Lateral | R wrist XR | acquired on Siemens: 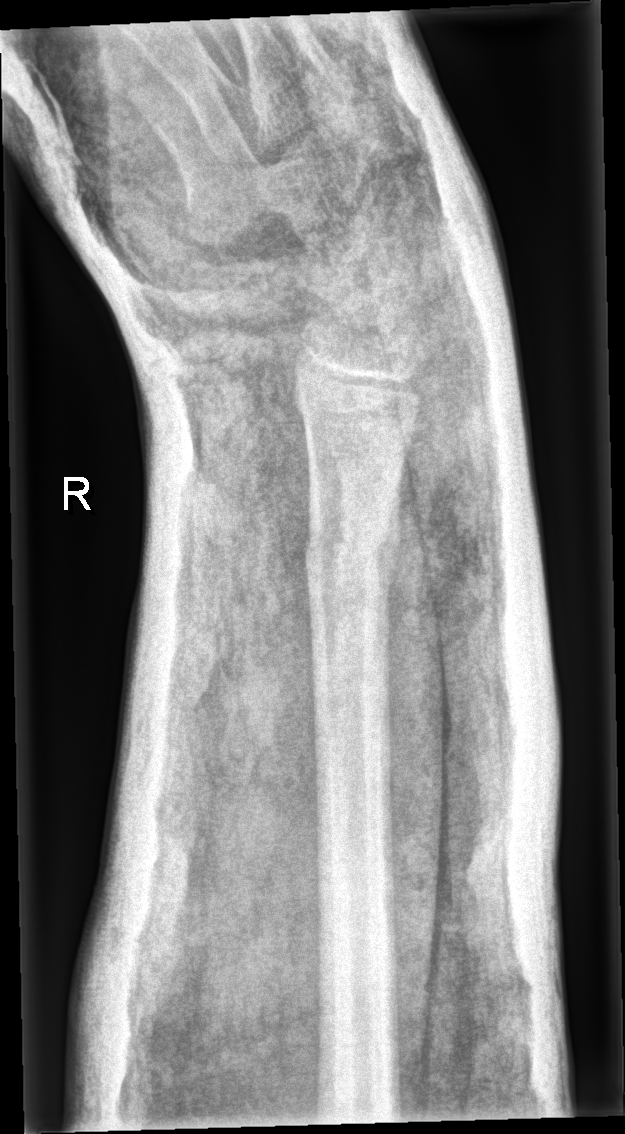 AO classification: 23-M/3.1
Fx: <298,495>-<401,605>